R wrist XR, PA, 11.1y M, follow-up study —

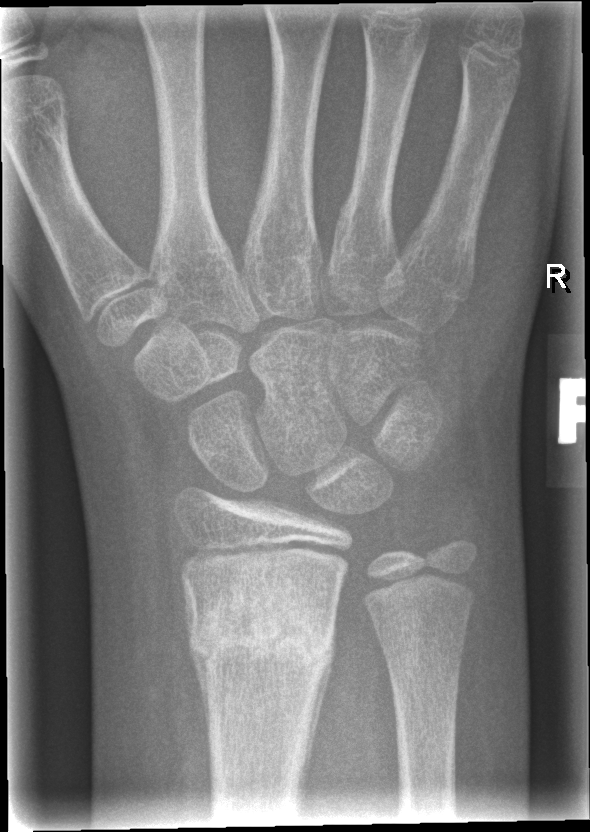

(boxes as x1,y1,x2,y2 (top-left / bottom-right, pixel units))
Q: Bone density?
A: Osteopenia
Q: Locate any fractures.
A: One Fx at bbox(182, 589, 342, 682)
Q: Any periosteal thickening?
A: Periosteal thickening — bbox(297, 623, 336, 805); bbox(188, 642, 212, 735)